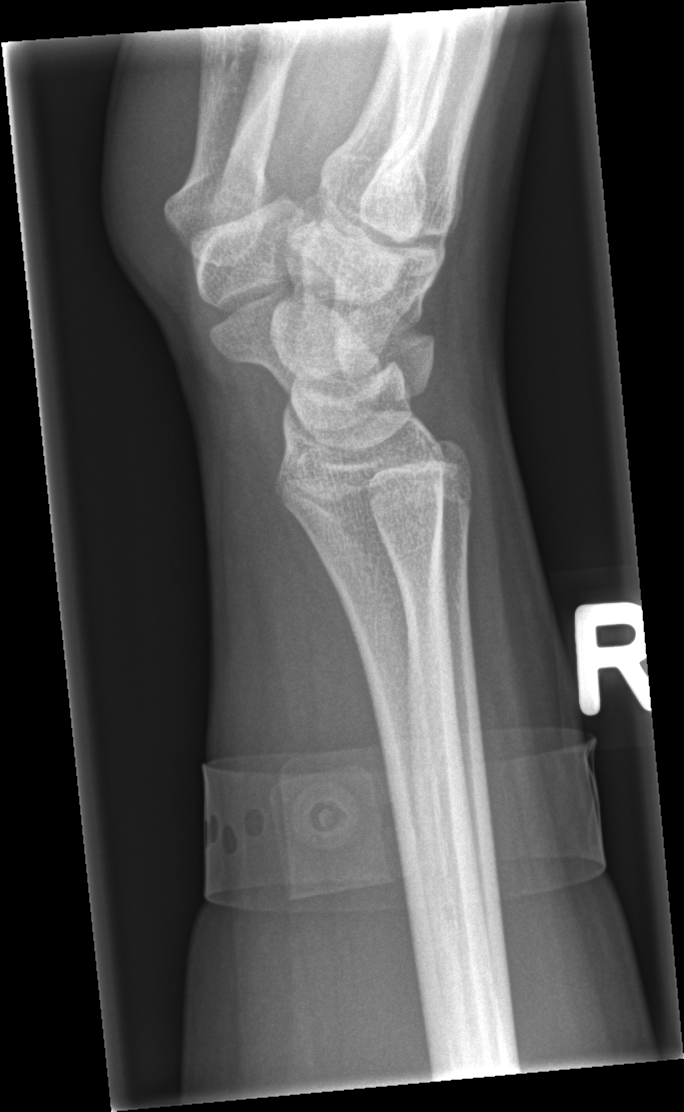

Lat · R wrist X-ray · presentation radiograph —
Bone fracture: none labeled